Lateral view · left wrist pediatric wrist radiograph · 5.9y F · cast present · image size 527x828:

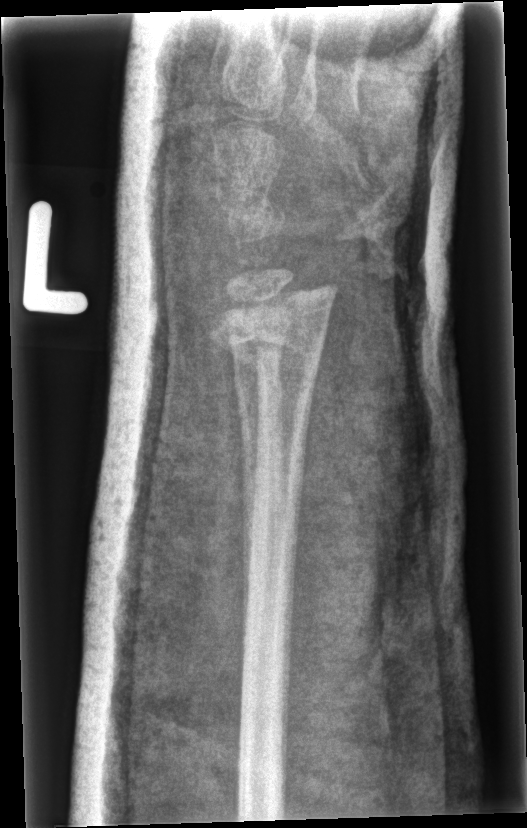 Findings: Bone fracture identified at (211, 319, 327, 371). Fracture classified AO/OTA 23-M/2.1.